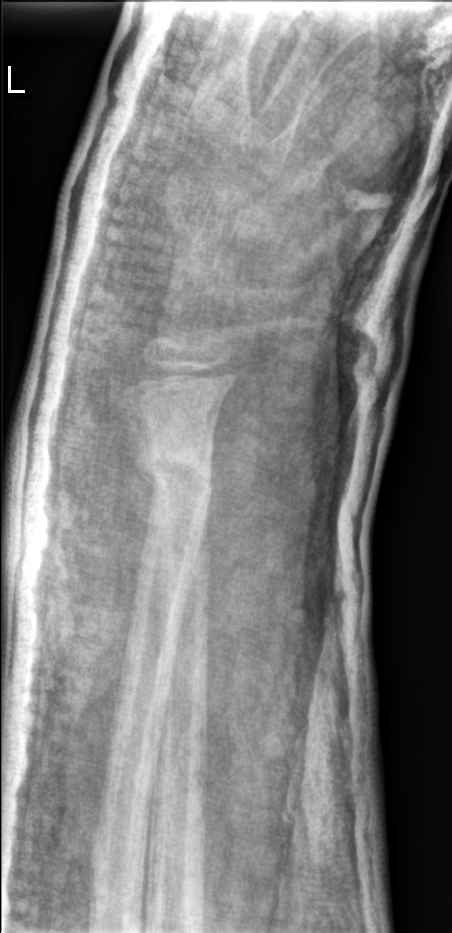
Lateral view | left wrist plain radiograph of the wrist | 6.2y M | cast in situ | image size 452x933.
Boxes as x1,y1,x2,y2 (top-left / bottom-right, pixel units).
AO/OTA classification: 23-M/3.1.
Fx — (128, 438, 218, 494).